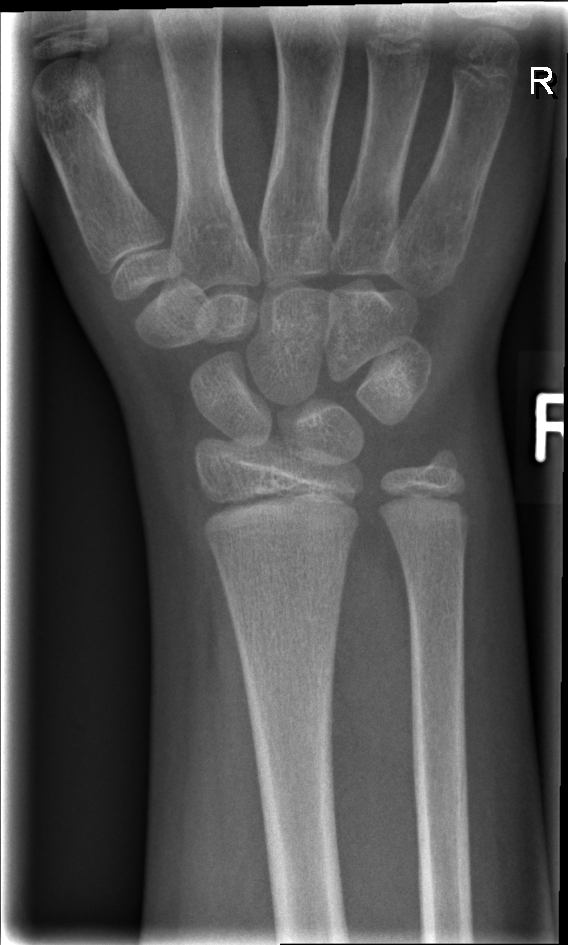
Right wrist radiograph, posteroanterior view, diagnosis uncertain, image 81.8 mm wide:
Q: What is the AO/OTA classification?
A: Fracture classified AO/OTA 23r-M/2.1
Q: Fracture present?
A: Fracture: present but not clearly seen in this view